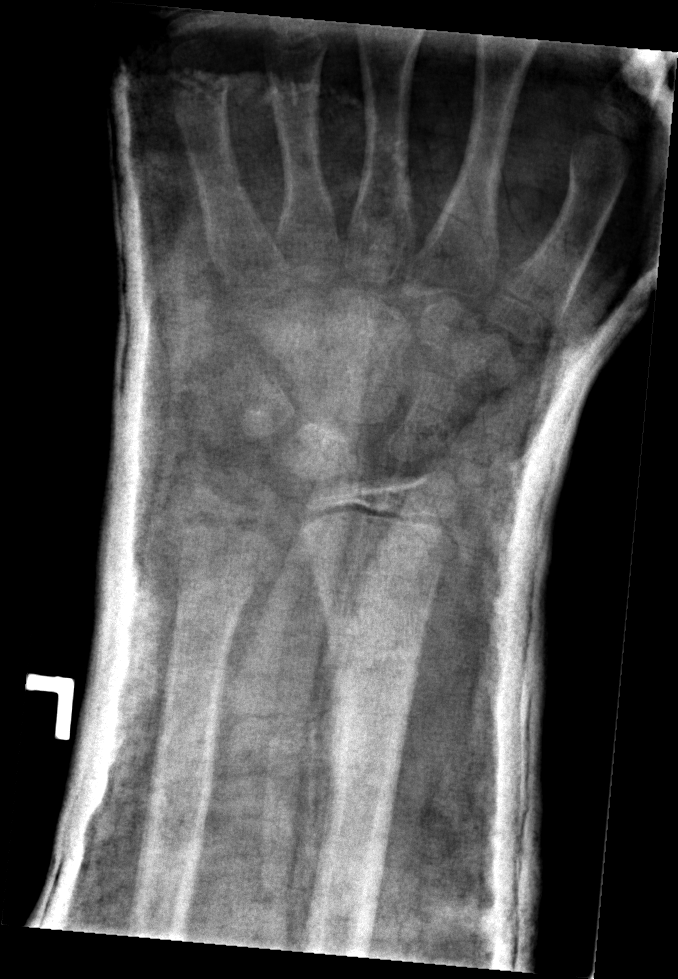
PA/AP view | Lt wrist plain film | 7.7-year-old girl | 678x979 —
* Fx: (321, 608, 423, 703); (171, 551, 259, 617).